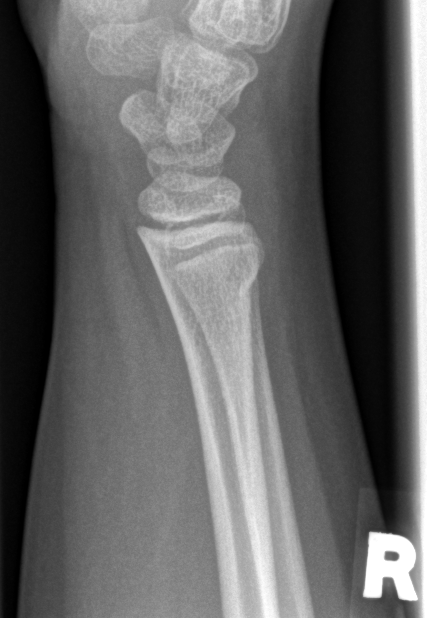 R wrist XR; lateral projection; initial study
(bounding boxes in image-pixel xyxy)
fracture: 1 @ bbox(153, 249, 266, 307)
AO code: 23r-M/2.1